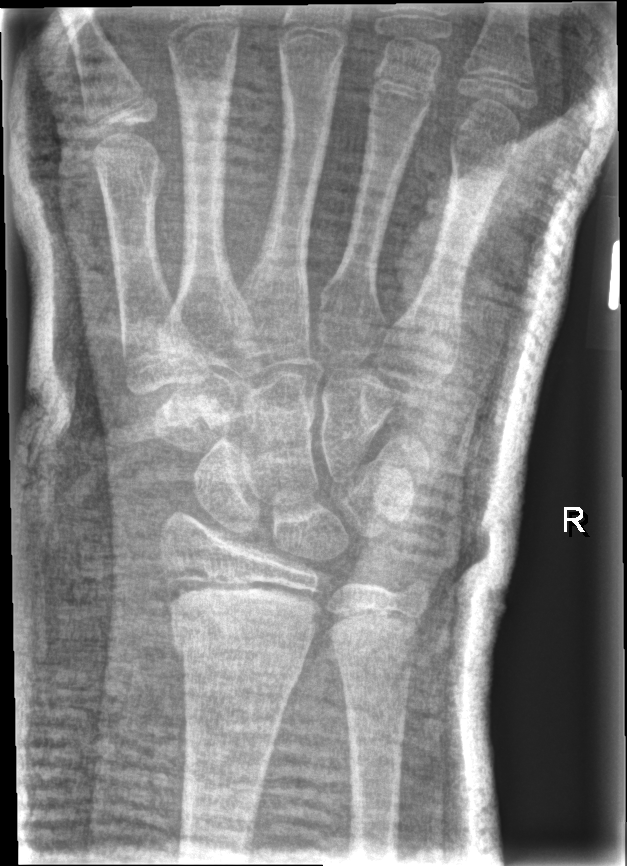
Frontal view | right wrist X-ray | 11.5-year-old female | cast in situ:
ao: 23r-E/2.1
fracture: [164, 577, 321, 691]